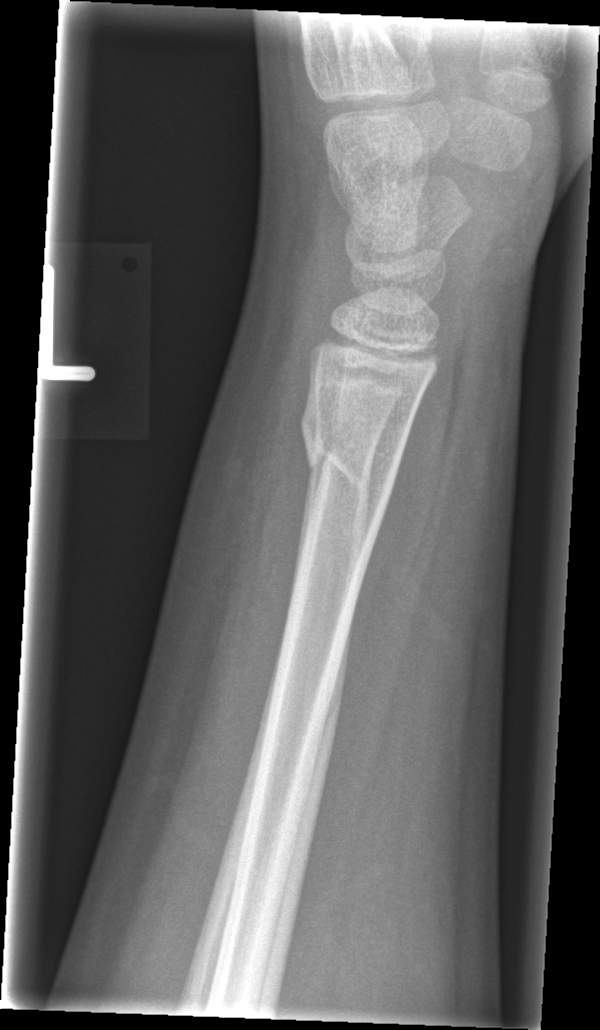 Lt wrist plain film · lat projection · presentation radiograph · 600 by 1030 pixels:
Fracture identified at (left=298, top=402, right=401, bottom=509). Fracture classified AO/OTA 23r-M/2.1.